Lt wrist X-ray · lat view · female, 12.1 yo · presentation radiograph · detector: Siemens

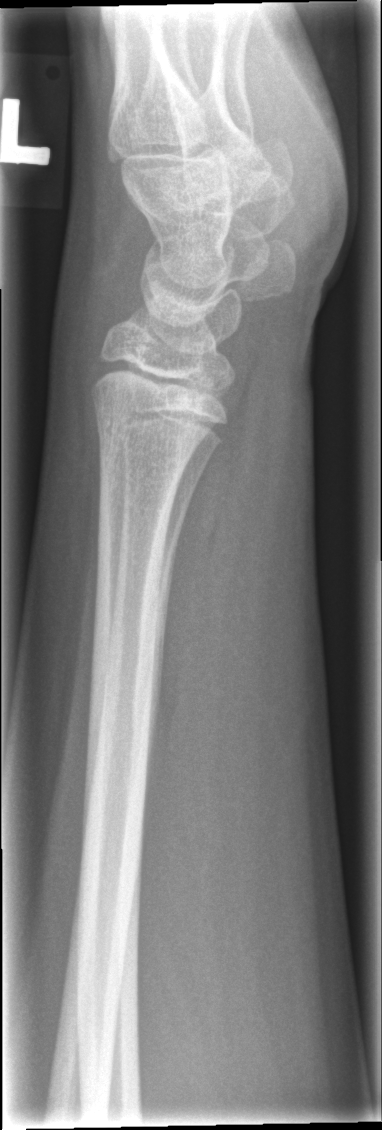

* No fracture labeled.